AP projection | left wrist plain radiograph of the wrist | 715 x 1032 px 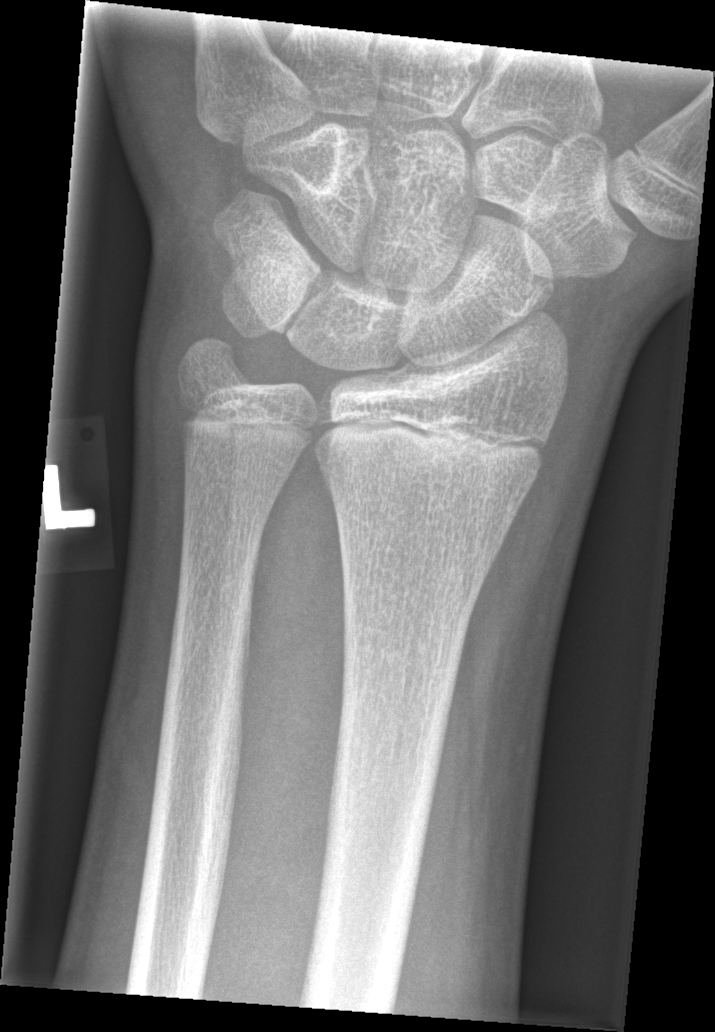
fracture: present but not clearly seen in this view